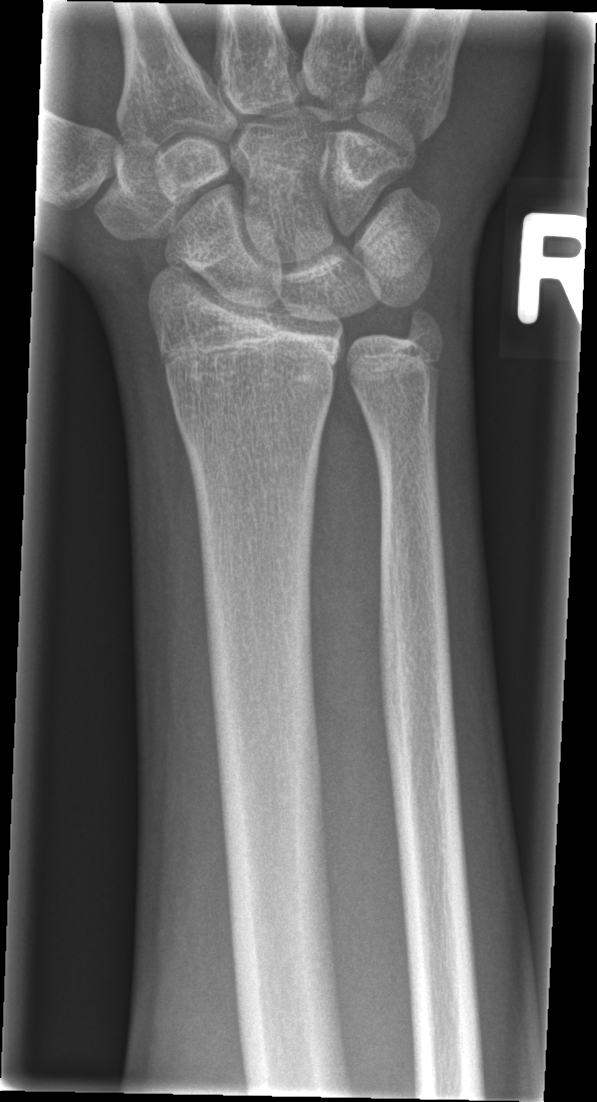 R wrist plain film · AP projection · male, 15.5 yo · image size 597x1102 —
fracture: none labeled